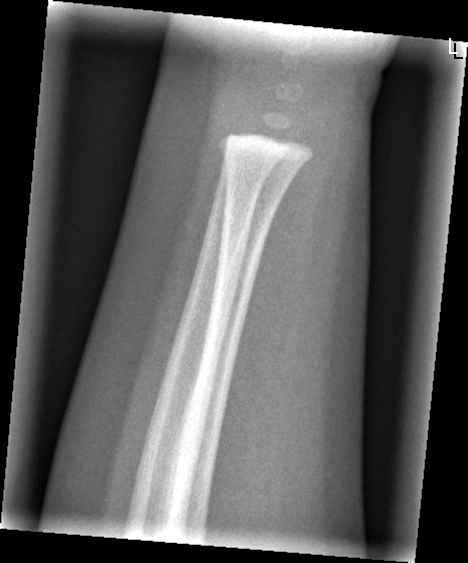
Lat, L wrist XR, 1.2y M, 468 x 563 px:
FINDINGS — No fracture annotation.